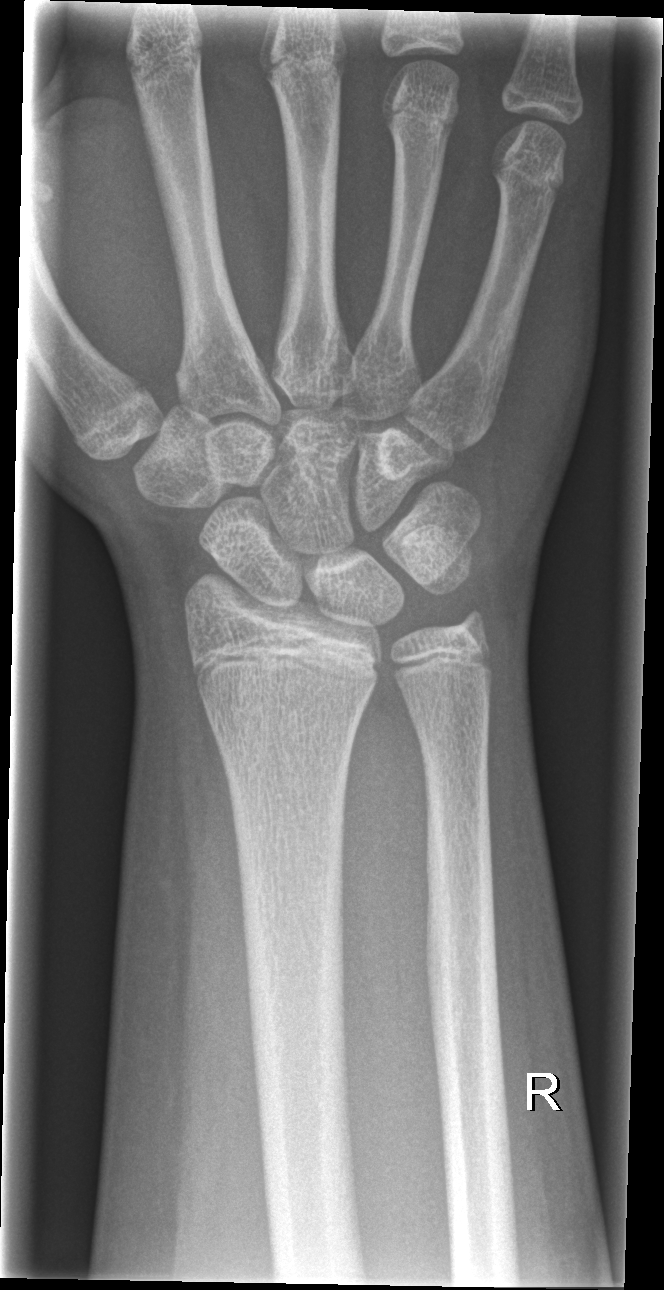
Right wrist pediatric wrist radiograph · PA view · image size 664x1290
Findings: No fracture bounding box.